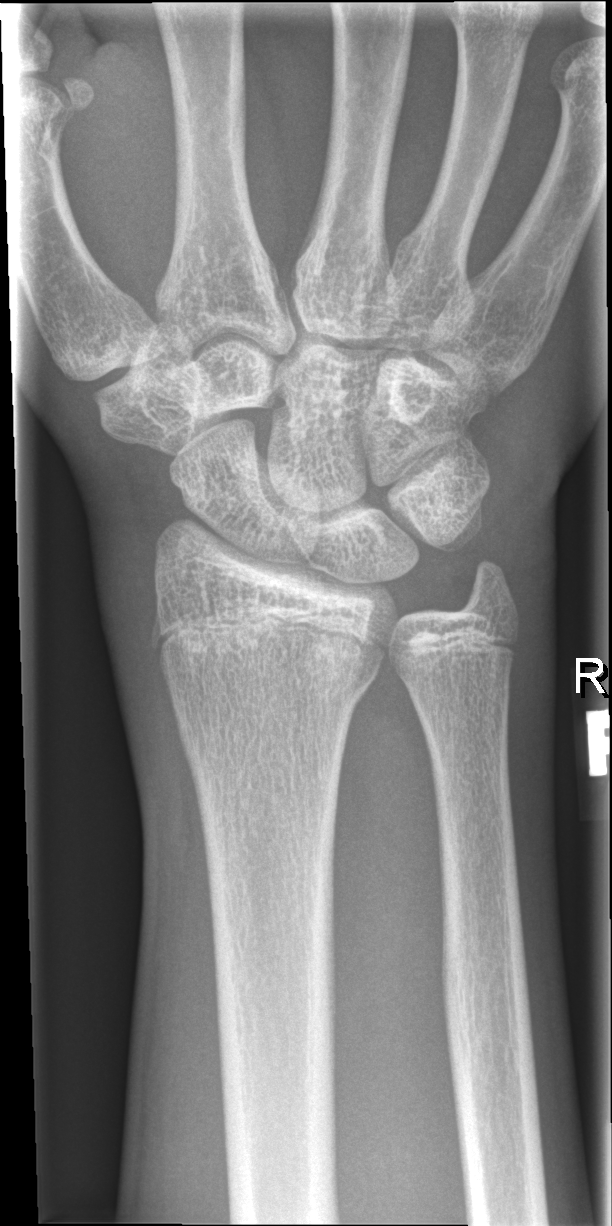 AP projection · right plain radiograph of the wrist · initial study.
bone fracture = present but not clearly seen in this view
AO code = 23r-M/2.1